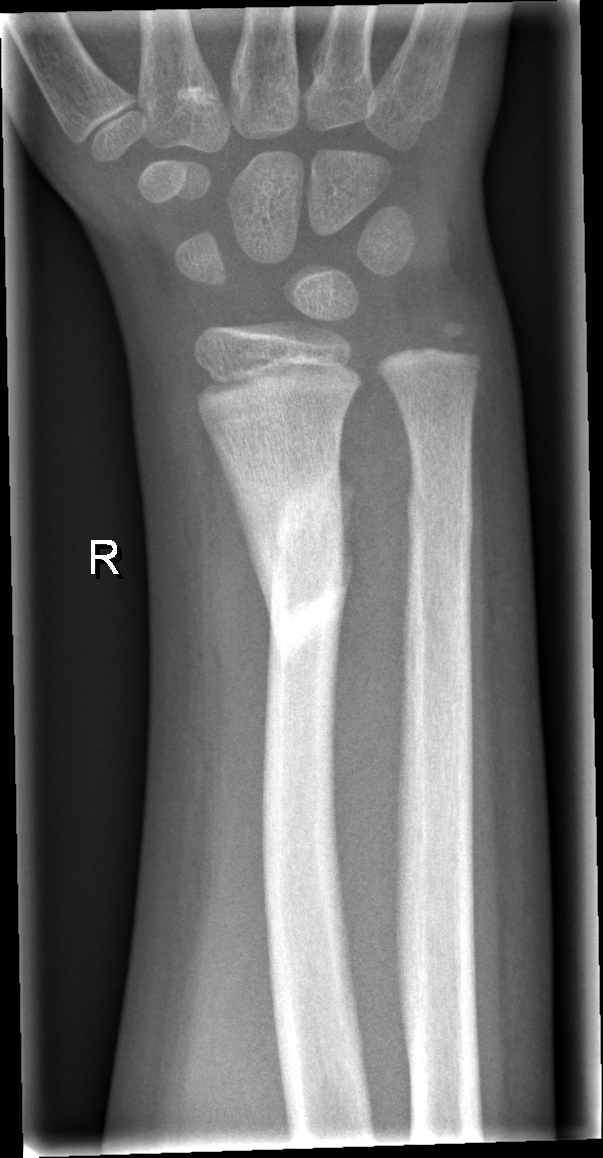
Right wrist radiograph, posteroanterior projection, male, 8.9 yo, 603x1158:
{"ao": "23r-M/3.1; 23u-M/2.1", "fracture": "256 469 356 656 | 402 473 479 546"}